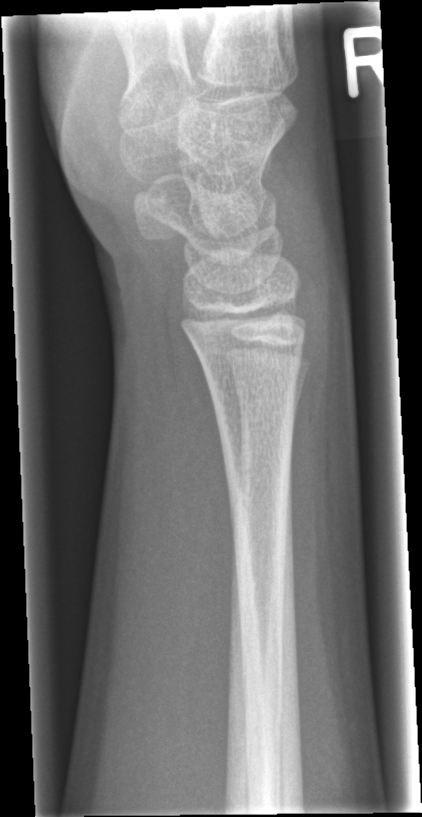

Lateral view, Rt wrist plain film, 422 by 817 pixels.
Bone fracture = none labeled